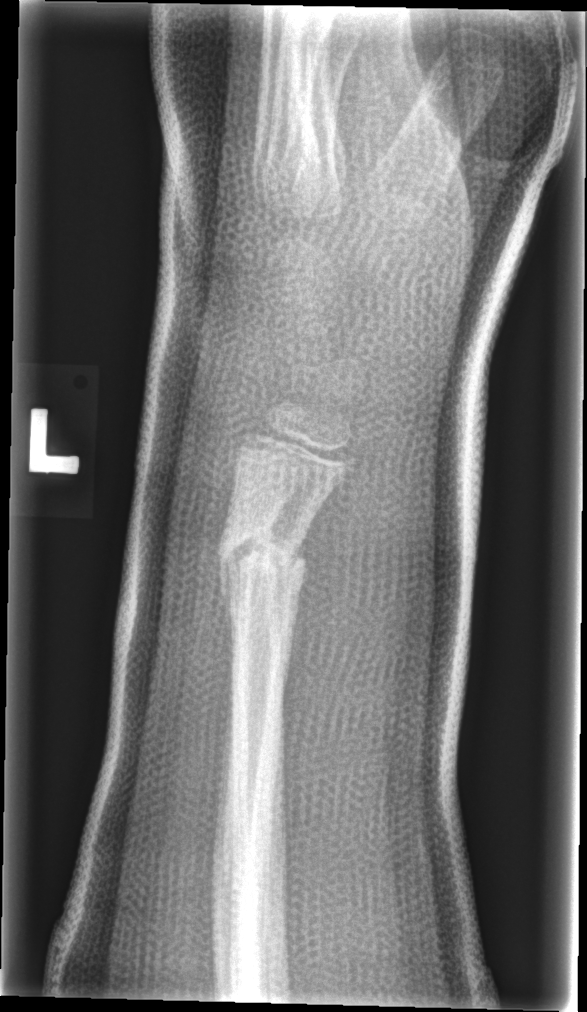
Lateral, left wrist radiograph, age 7.1 y, boy, follow-up study.
• Bounding boxes in image-pixel xyxy.
• One periosteal thickening at [x1=217, y1=545, x2=248, y2=670].
• Fx — [x1=205, y1=528, x2=314, y2=587].
• AO code 23-M/3.1.